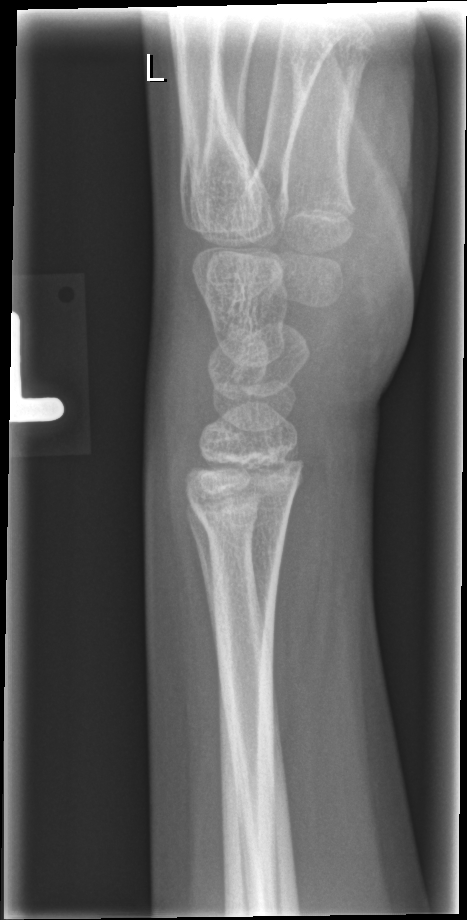

Left wrist pediatric wrist radiograph, lateral, 11-year-old male, presentation radiograph —
fracture: (187, 492, 295, 555)
AO code: 23r-M/2.1